L wrist plain film, lateral, pediatric patient (girl, age 9), acquired on Siemens — 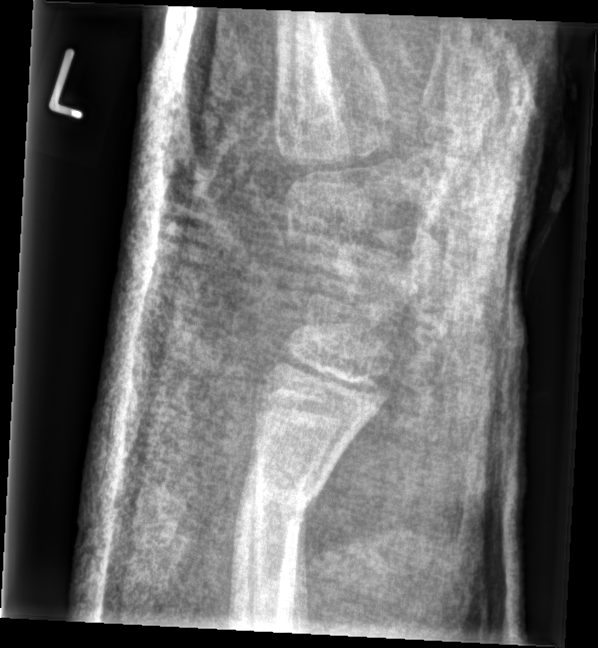
Pixel coordinates, top-left origin, xyxy. Bone fracture — (left=230, top=462, right=328, bottom=530).